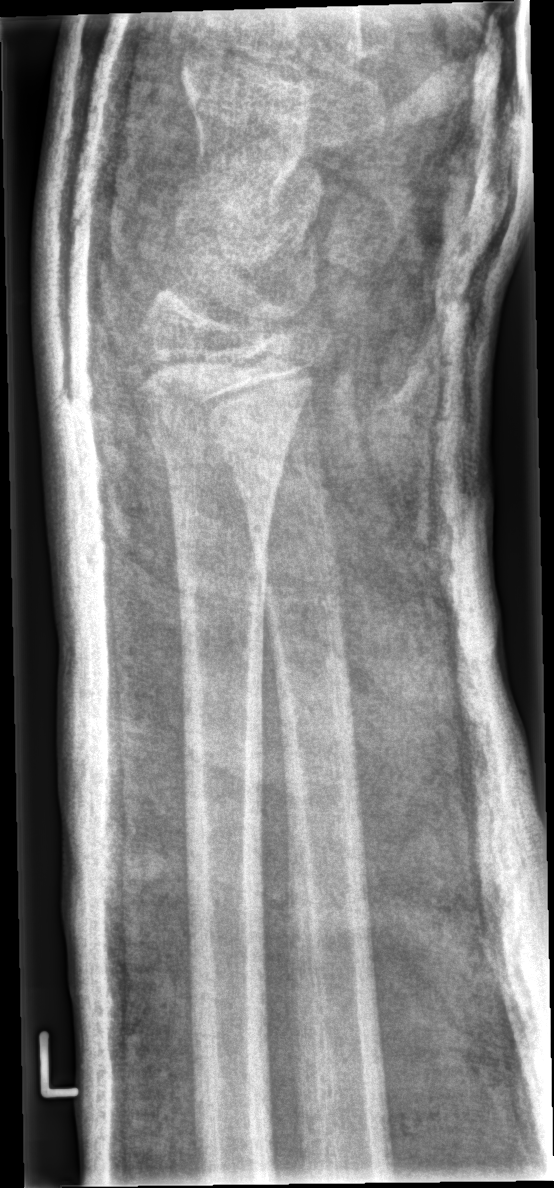 Lt wrist radiograph; lateral view; follow-up study —
* Coordinates are [x1, y1, x2, y2] in image pixels.
* AO code 23r-M/3.1; 23u-E/7.
* Bone fracture: [139, 396, 292, 491].